R plain radiograph of the wrist · lateral projection 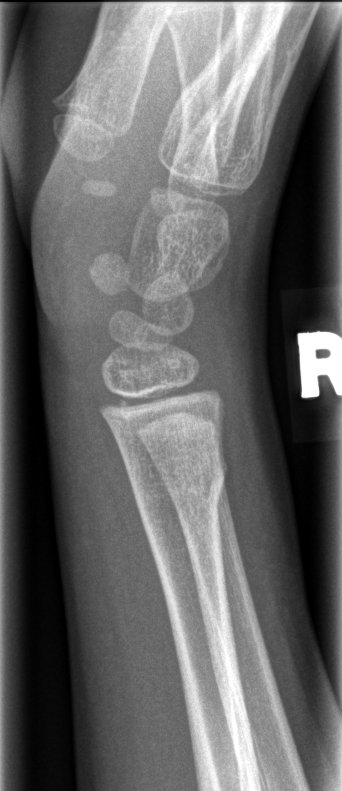 Fx = 1 @ 128,446,231,525